Posteroanterior · Lt wrist radiograph · image 87.3 mm wide.
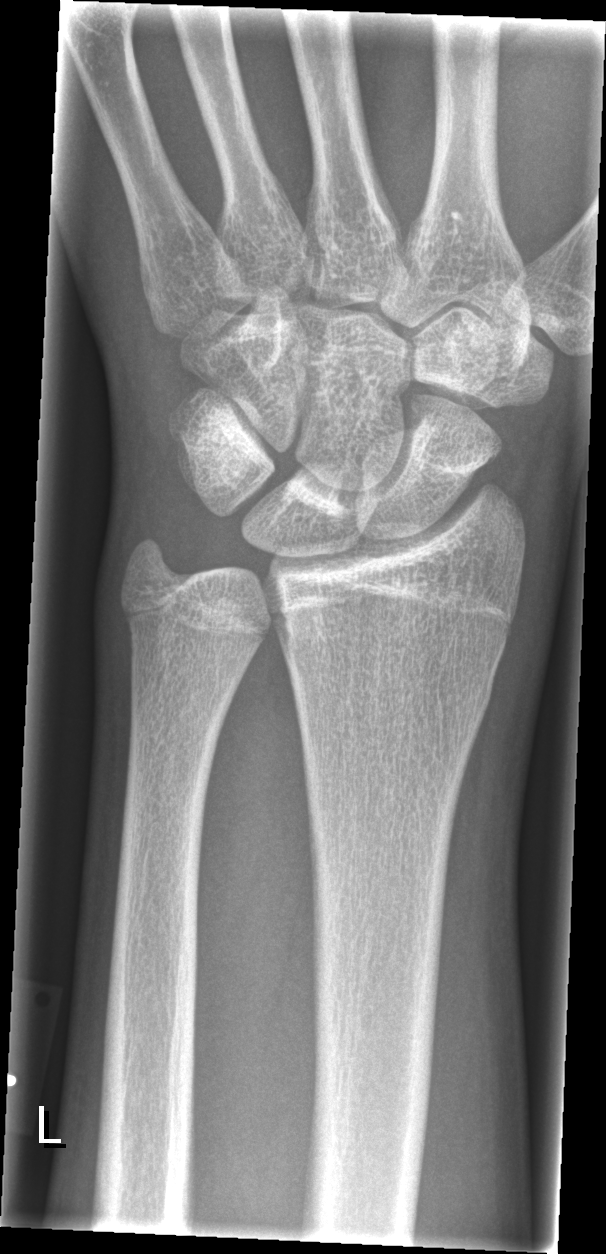 No fracture bounding box.